Lat, right wrist X-ray, pediatric patient (male, age 16), follow-up, cast present:
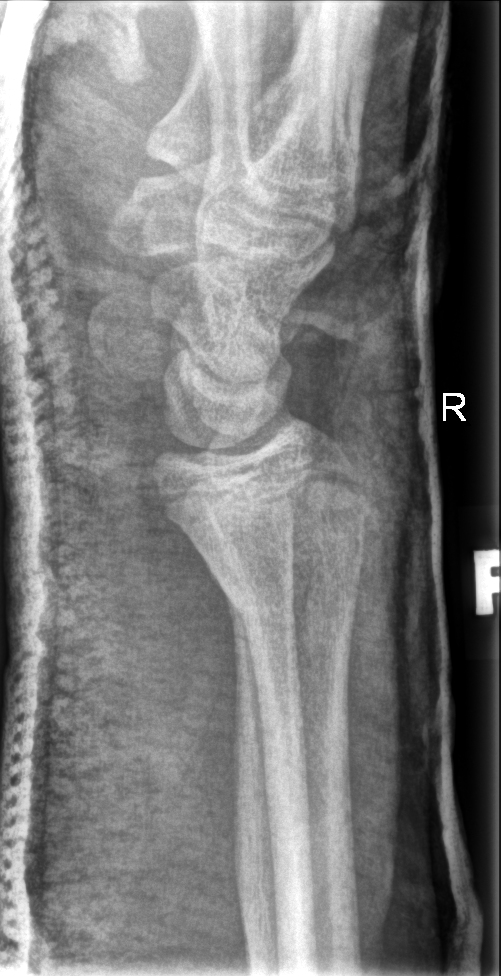 Bone fracture — 212,553,364,649. Fracture classified AO/OTA 23r-M/2.1.